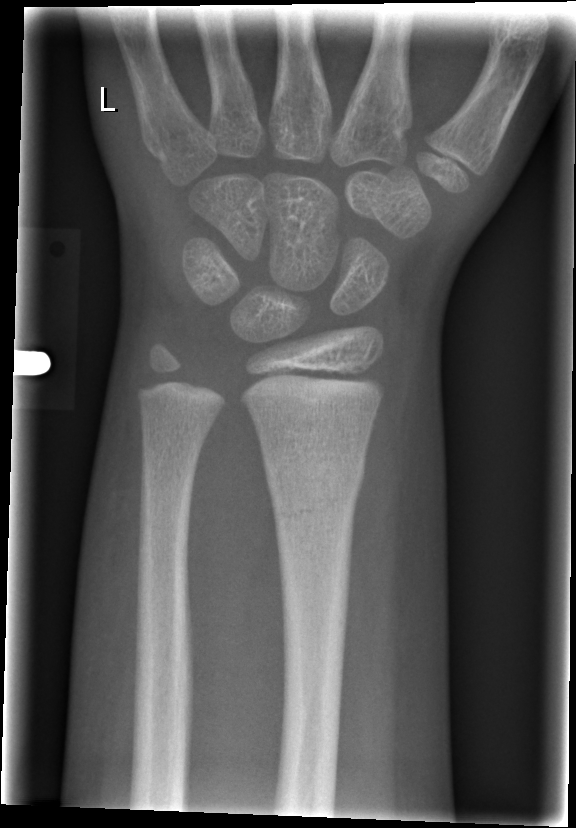

Lt wrist X-ray; posteroanterior.
(boxes as x1,y1,x2,y2 (top-left / bottom-right, pixel units))
AO classification = 23r-M/3.1
Bone fracture = (left=266, top=453, right=369, bottom=526)